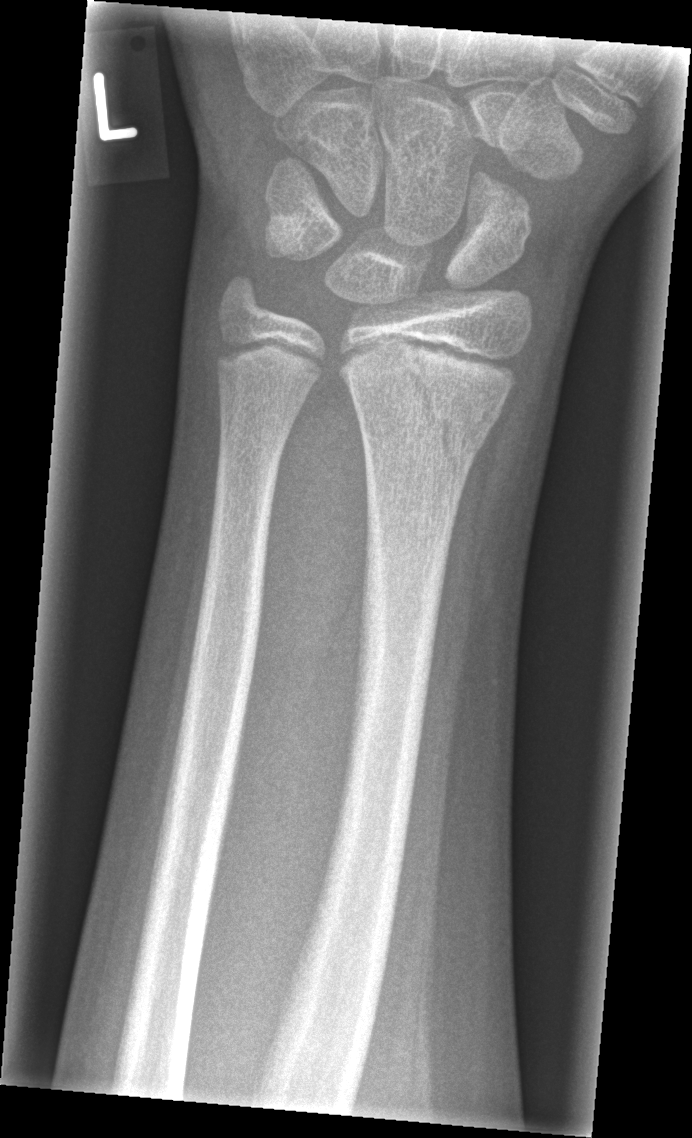 PA/AP view | left plain radiograph of the wrist | 99.6 mm image width:
• Bounding boxes in image-pixel xyxy.
• AO code 23r-M/3.1; 23u-E/7.
• Fractures — bbox(340, 342, 512, 501); bbox(214, 268, 280, 335).